Right wrist radiograph, lat projection, acquired on Siemens —

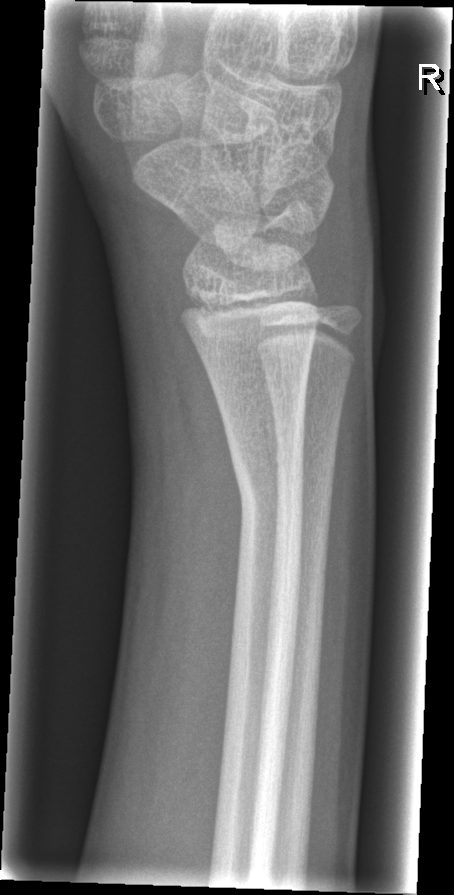
- Bone fracture — 230,460,308,557.
- Fracture classified AO/OTA 23r-M/2.1.